Left pediatric wrist radiograph · PA projection · pediatric patient (boy, age 14.5) · 683 x 694 px —

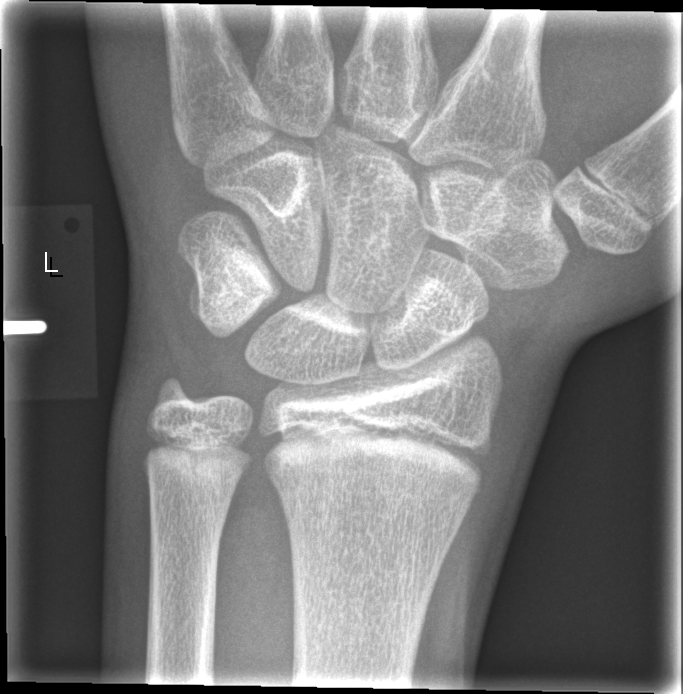

{
  "fracture": "none labeled"
}